Lt wrist XR | AP projection | 9.5-year-old boy | follow-up | cast in situ. 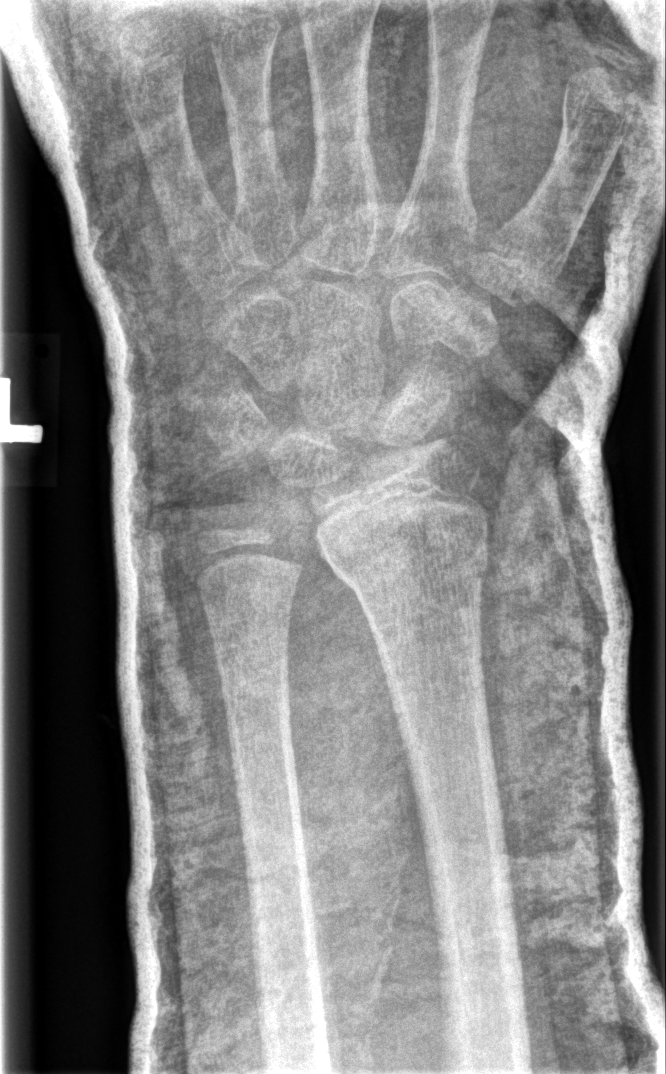

Fracture — <322,530>-<492,595>.
Fracture classified AO/OTA 23r-M/3.1.